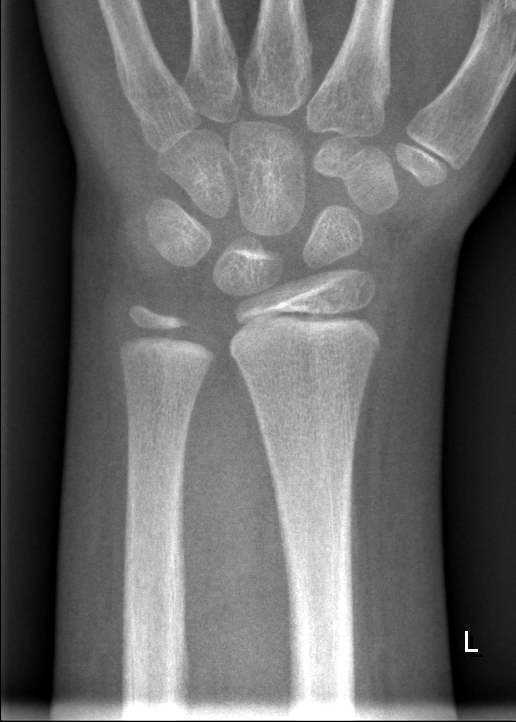
Left wrist radiograph; AP view; 7.7y F; Siemens.
FINDINGS: No fracture bounding box.